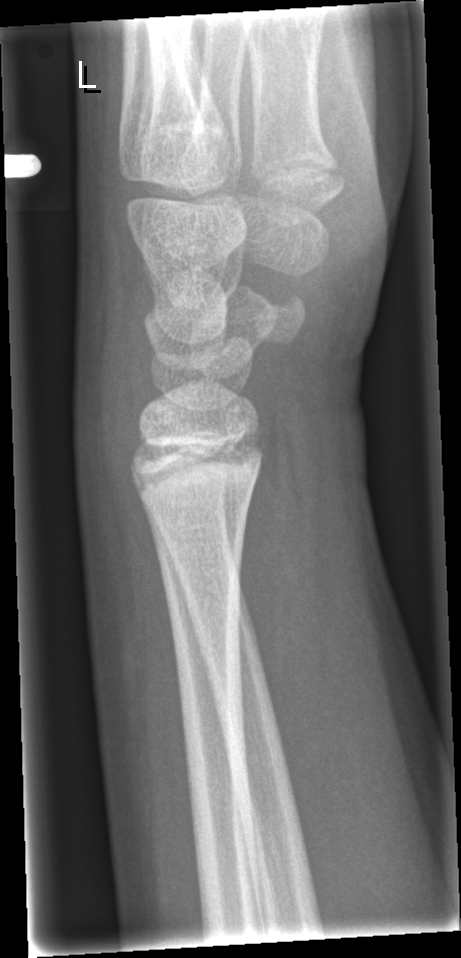 Left wrist X-ray · lateral projection · 12.1-year-old male · index exam.
{
  "fracture": "none labeled"
}